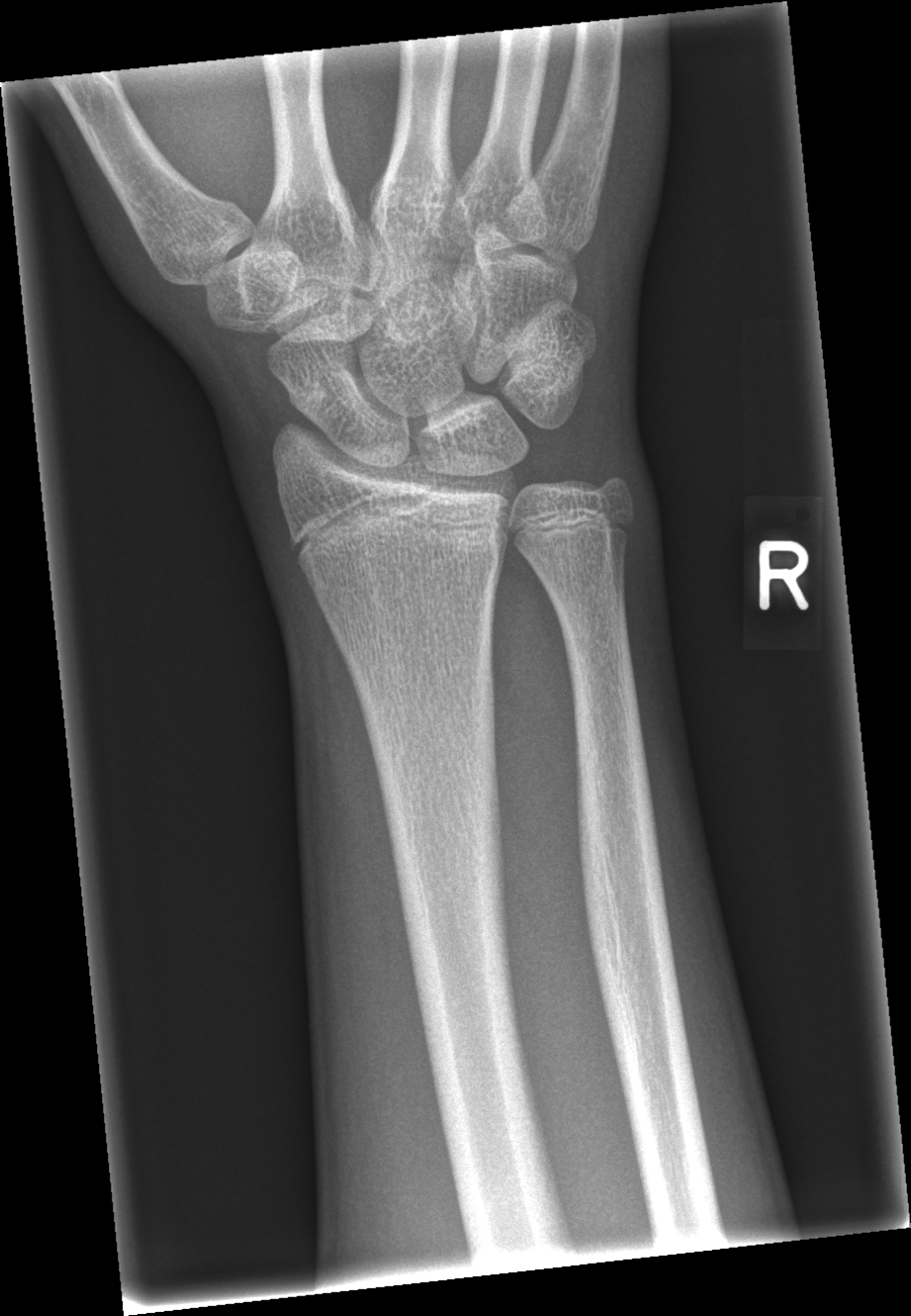
Frontal view; R wrist plain film; 15.3y M:
Fracture: none labeled